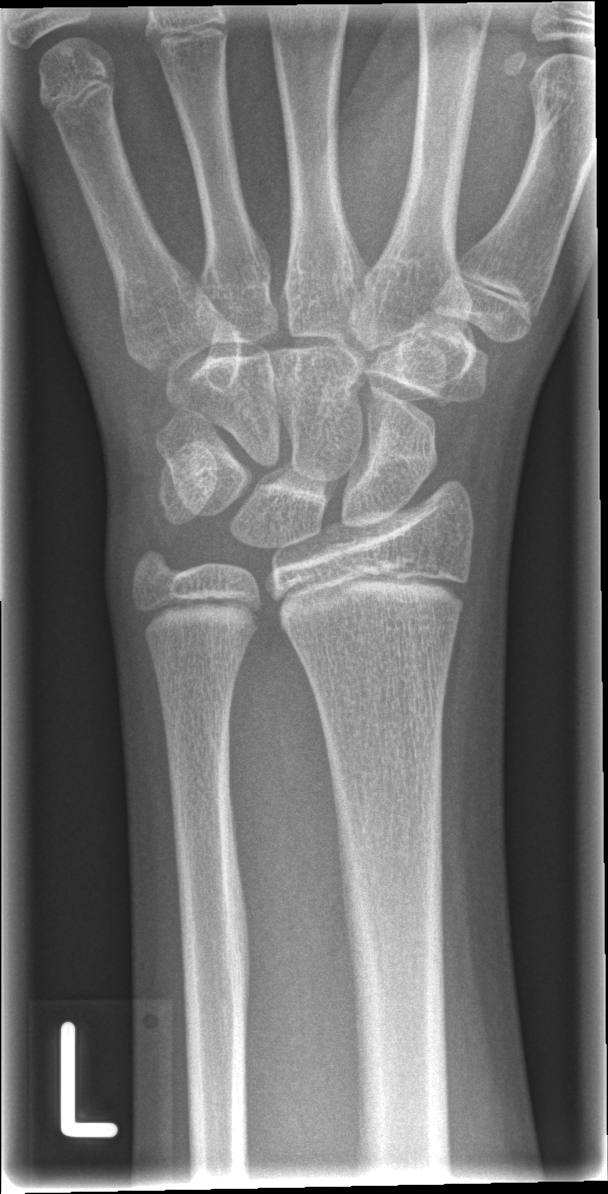

Left wrist plain film · PA · 12.1-year-old girl · acquired on Siemens
No fracture bounding box.